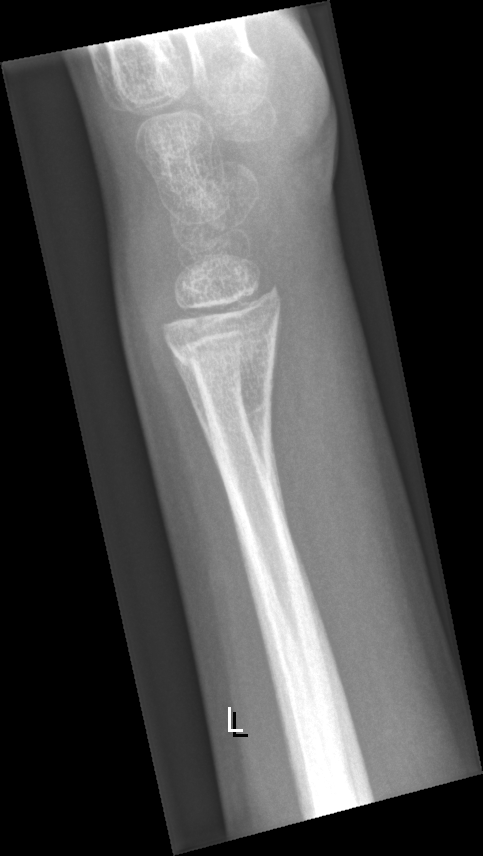

Lat, L pediatric wrist radiograph —
  ao: 23r-M/2.1
  fracture: 1 @ (168, 331, 280, 388)